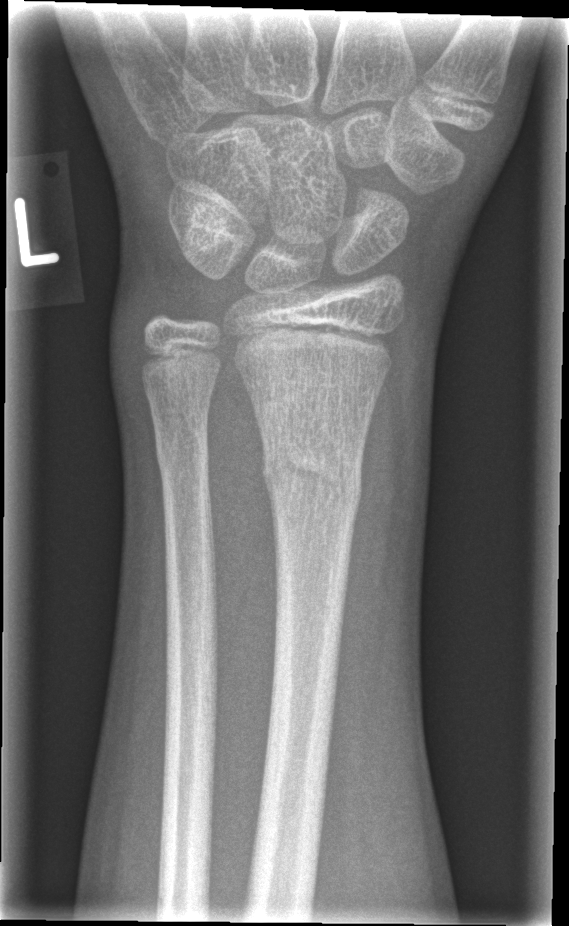
AP | Lt wrist XR | Siemens | 81.9 mm image width.
Bounding boxes in image-pixel xyxy.
Fractures — 260,432,364,519
  153,428,212,481.